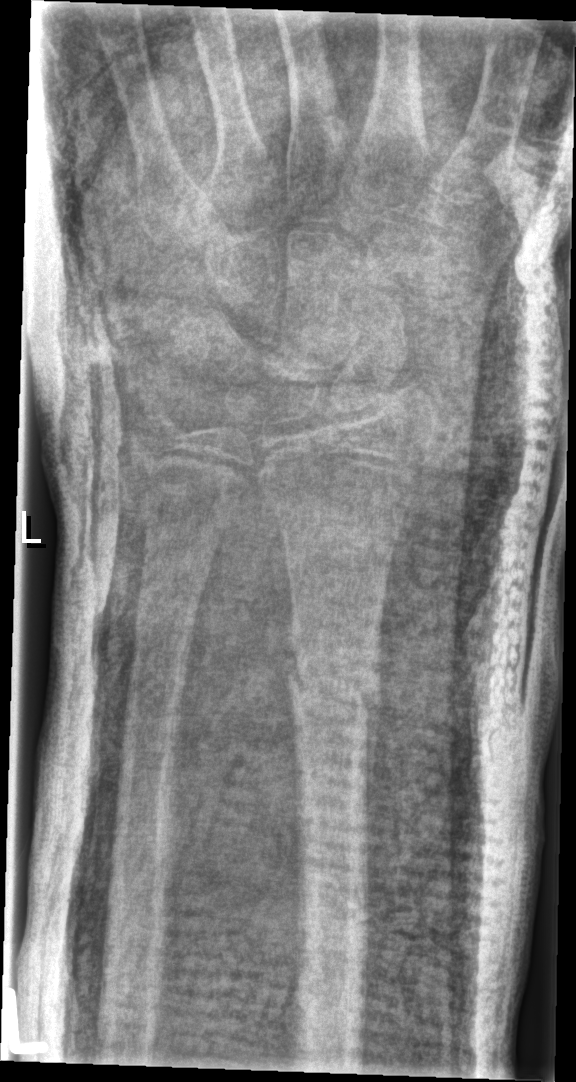 PA | left wrist plain film | in cast.
{"fracture": "<283,625>-<388,743>", "ao": "23r-M/3.1; 23u-M/2.1", "periostealreaction": "<360,691>-<380,851>"}